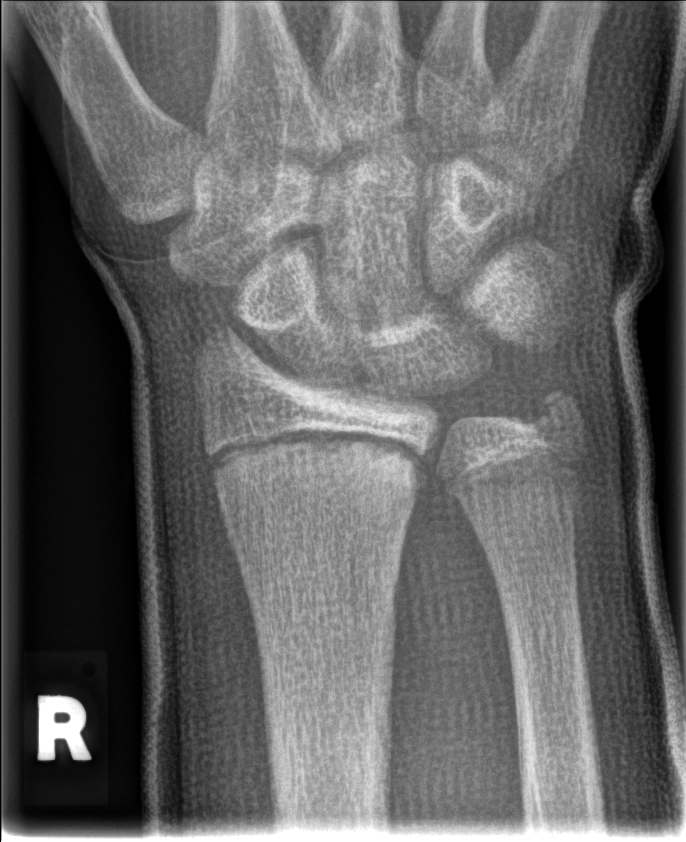

Right wrist X-ray | frontal view | 15.6y M | cast present
AO classification: 23r-E/2.1; 23u-E/7
Fracture: 212,431,427,528
  530,379,589,433